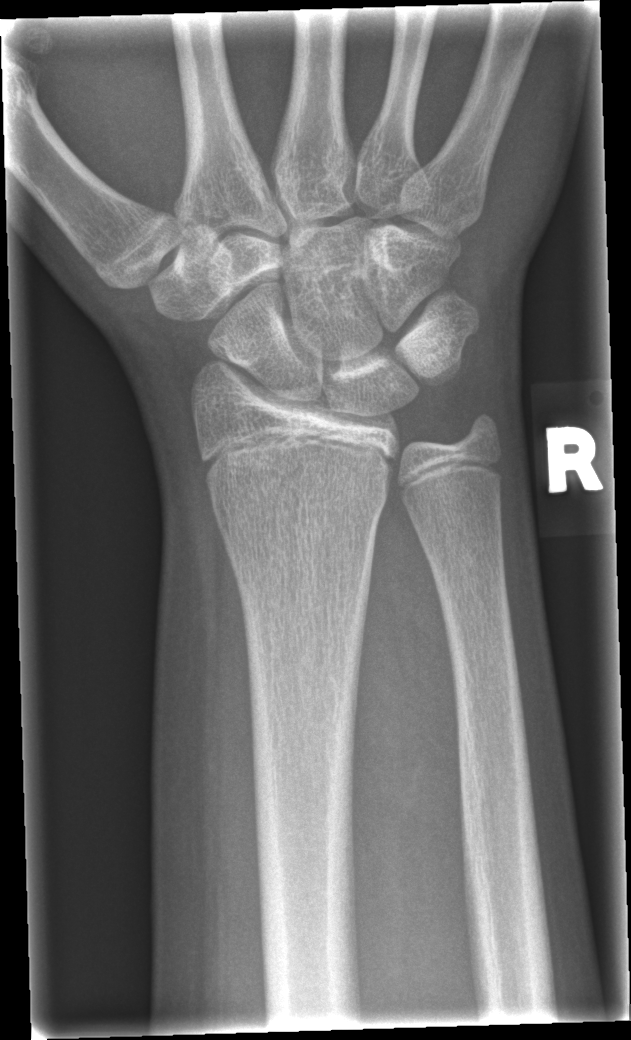 Posteroanterior projection, R pediatric wrist radiograph, pediatric patient (female, age 14.1).
AO code 23r-M/2.1.
Bone fracture identified at <209,470>-<390,543>.